Lat view; right wrist X-ray; pediatric patient (girl, age 11.6); initial study; 566 by 782 pixels 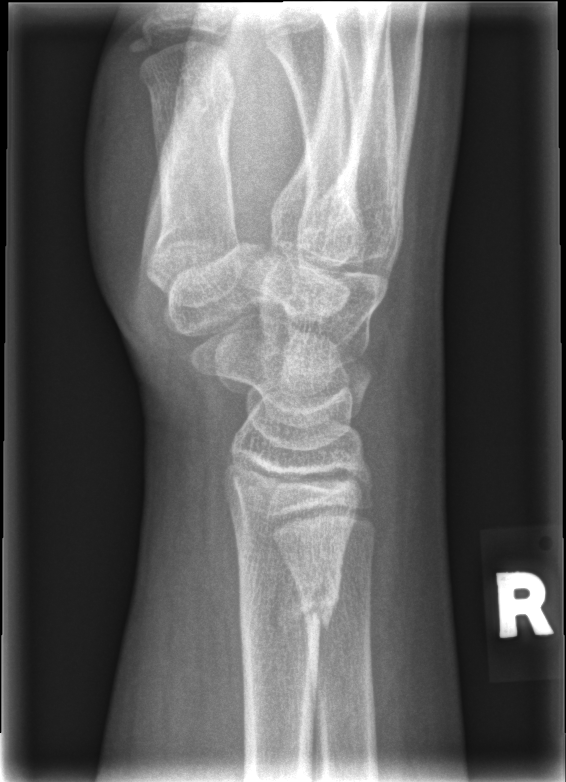 (coordinates are [x1, y1, x2, y2] in image pixels)
Q: Any fracture seen?
A: One Fx at 235,565,346,652
Q: AO code?
A: Fracture classified AO/OTA 23r-M/2.1